Lateral projection; right wrist X-ray; 11.2-year-old boy; 369 by 1194 pixels

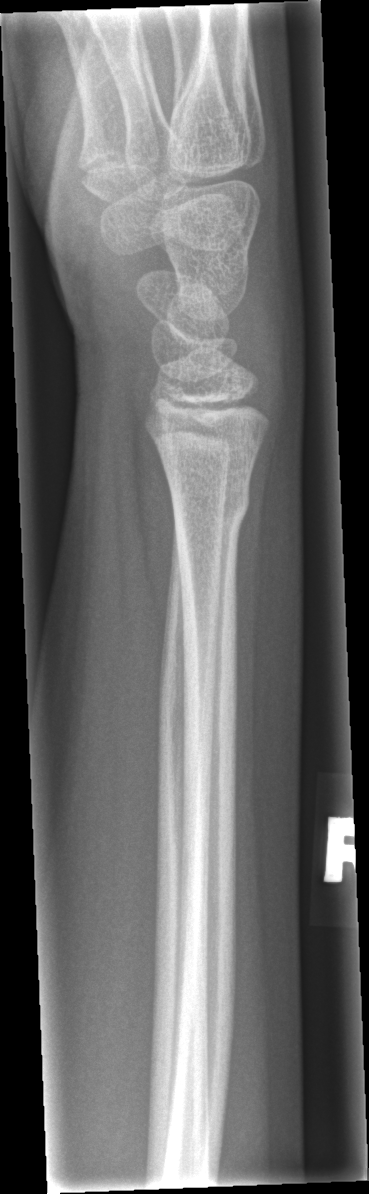

Bone fracture identified at <170,484>-<252,534>. AO/OTA classification: 23r-M/2.1.